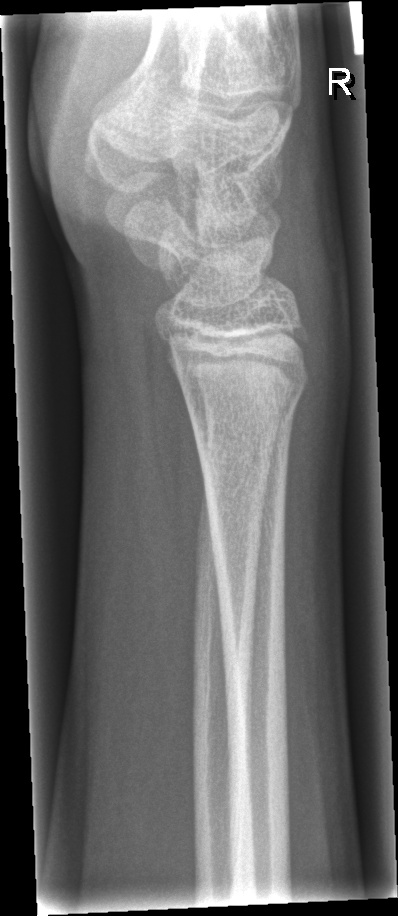
Rt wrist XR, lateral projection, 10.7y F, index exam, Siemens
FINDINGS — Bone fracture identified at 181,383,307,453.